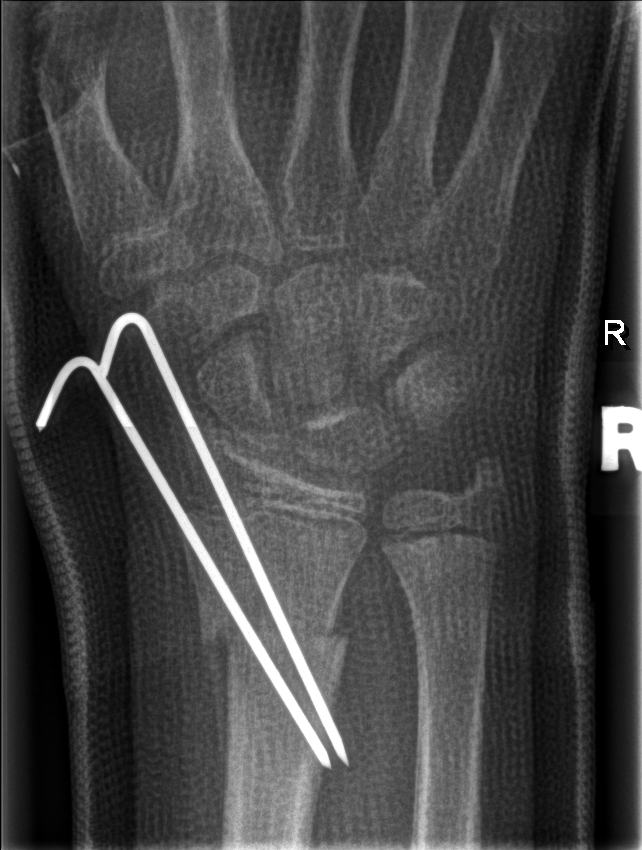

PA projection, right wrist plain film, image 92.4 mm wide —
Findings: Metal — 6,307,359,781. Fracture — 193,607,351,665. Fracture classified AO/OTA 23r-M/3.1; 23u-E/1.